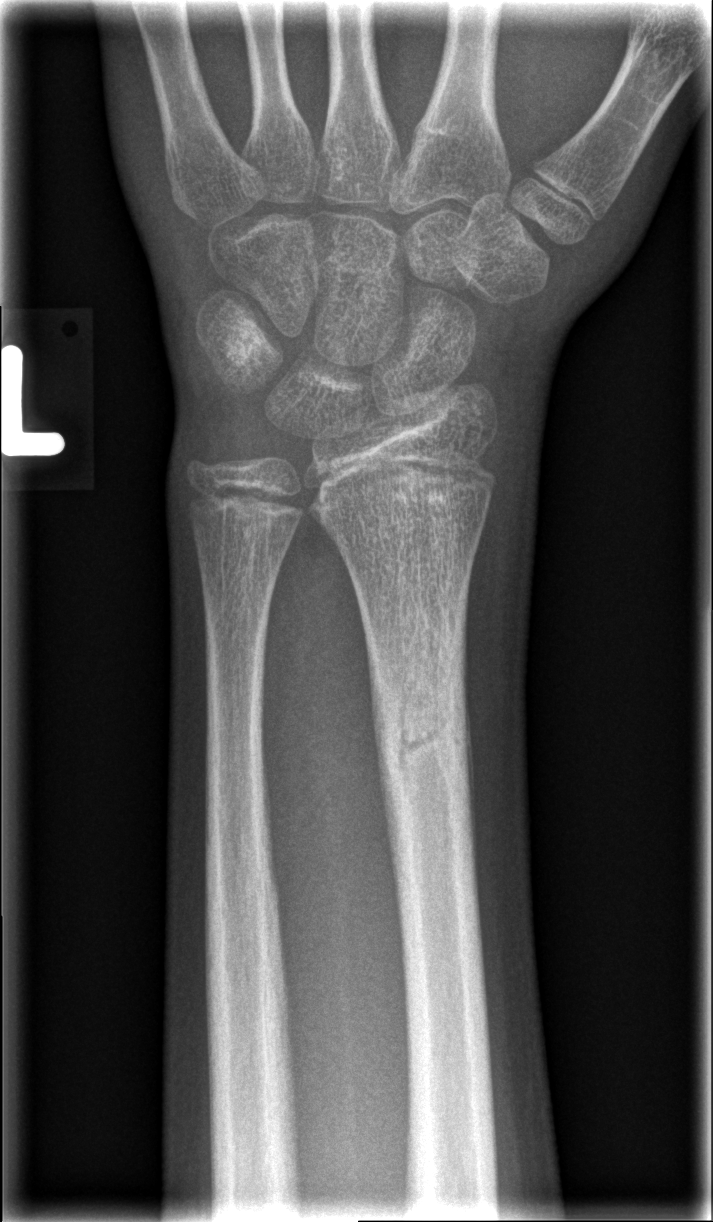
L wrist radiograph, AP view, boy, 14 yo, acquired on Siemens
osteopenia = present
Fx = 1 @ 369 672 482 807